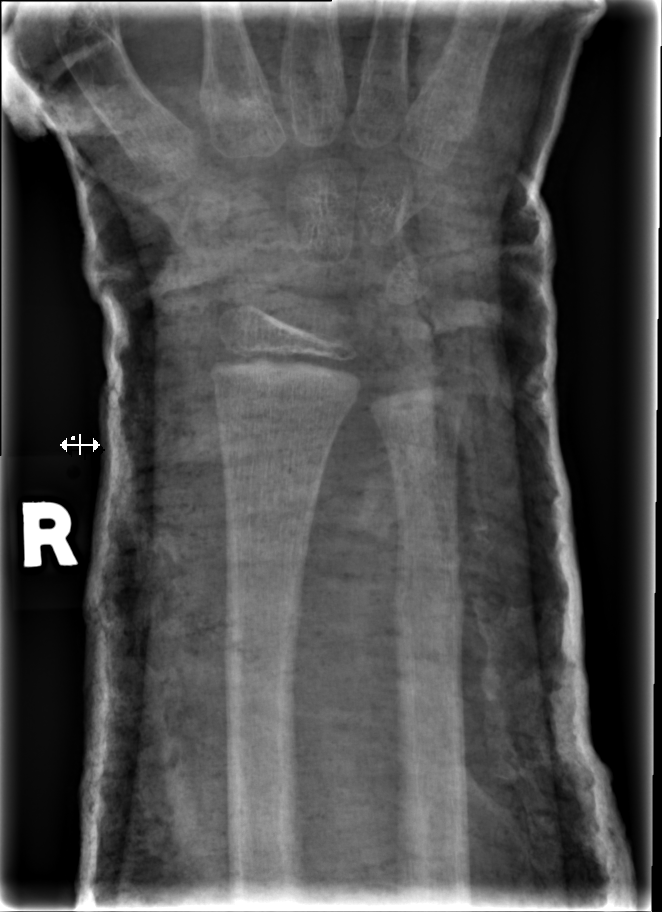

R wrist XR; PA view; pediatric patient (boy, age 7.4); follow-up study; imaged through cast.
Two fractures at [x1=386, y1=556, x2=472, y2=665], [x1=218, y1=581, x2=309, y2=675].
AO/OTA classification: 22-D/2.1.